AP · left wrist radiograph · imaged through cast · detector: Siemens 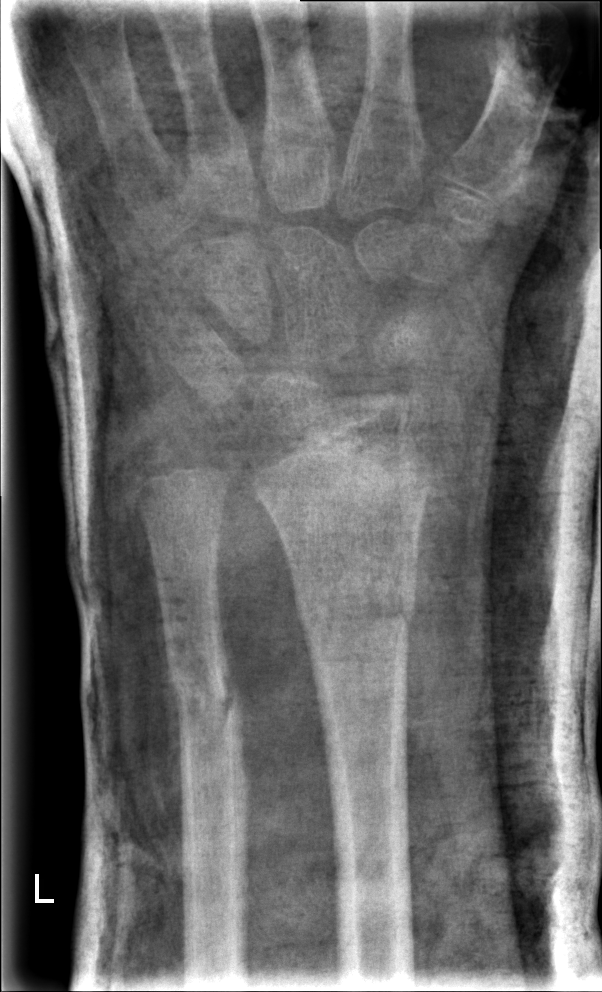
• Fx — 161 612 252 777 | 287 561 420 666.